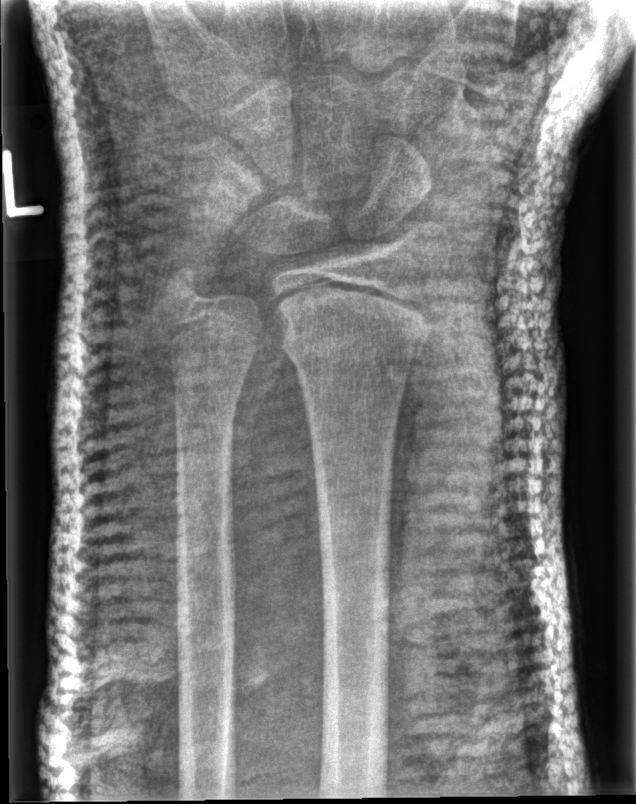 Left wrist pediatric wrist radiograph · PA/AP view · acquired on Siemens —
(bounding boxes in image-pixel xyxy)
Q: Is there a fracture?
A: Fx: [x1=281, y1=317, x2=429, y2=382], [x1=152, y1=256, x2=213, y2=315]
Q: AO code?
A: Fracture classified AO/OTA 23r-E/2.1; 23u-E/7